Left wrist plain film; lat view; age 8.1 y, girl; index exam:
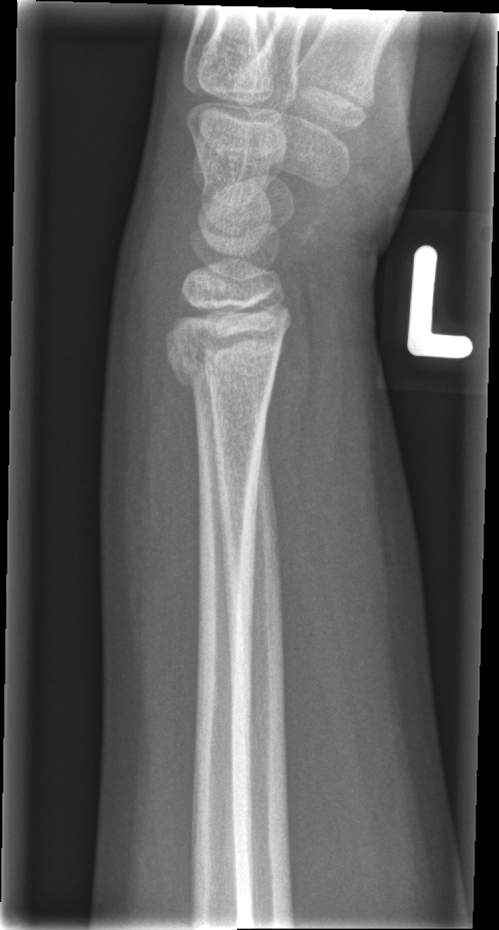

• Boxes as x1,y1,x2,y2 (top-left / bottom-right, pixel units).
• AO code 23r-M/2.1.
• Fracture identified at <161,324>-<284,392>.
• Soft tissue abnormality identified at <107,180>-<206,541>.